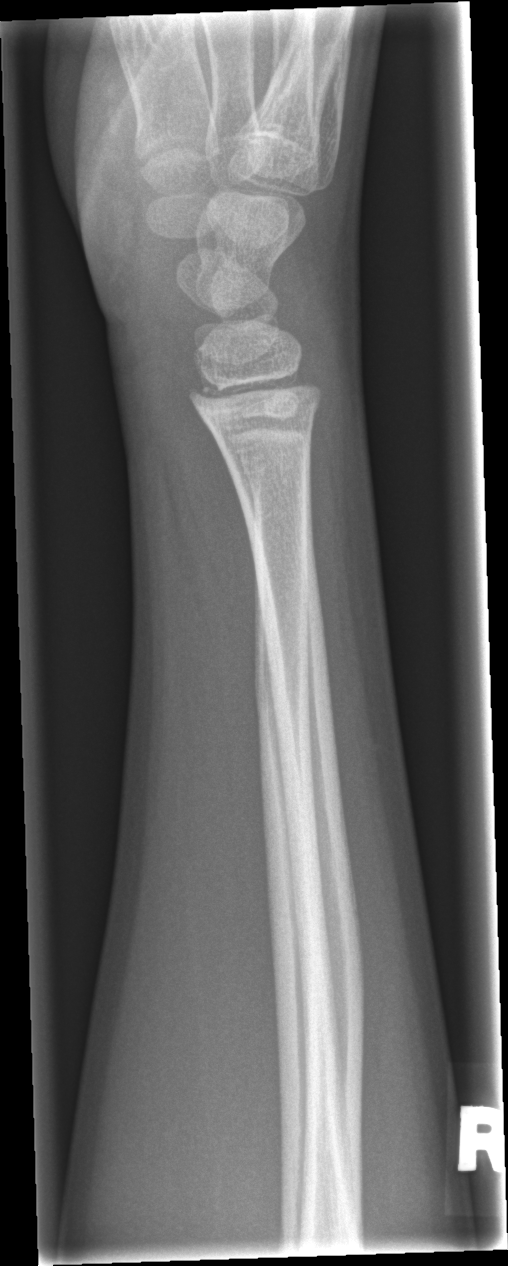

Lat view · right wrist X-ray · 9.5y M —
* Boxes as x1,y1,x2,y2 (top-left / bottom-right, pixel units).
* Fracture — <184,367>-<327,429>.
* AO code 23r-E/1.